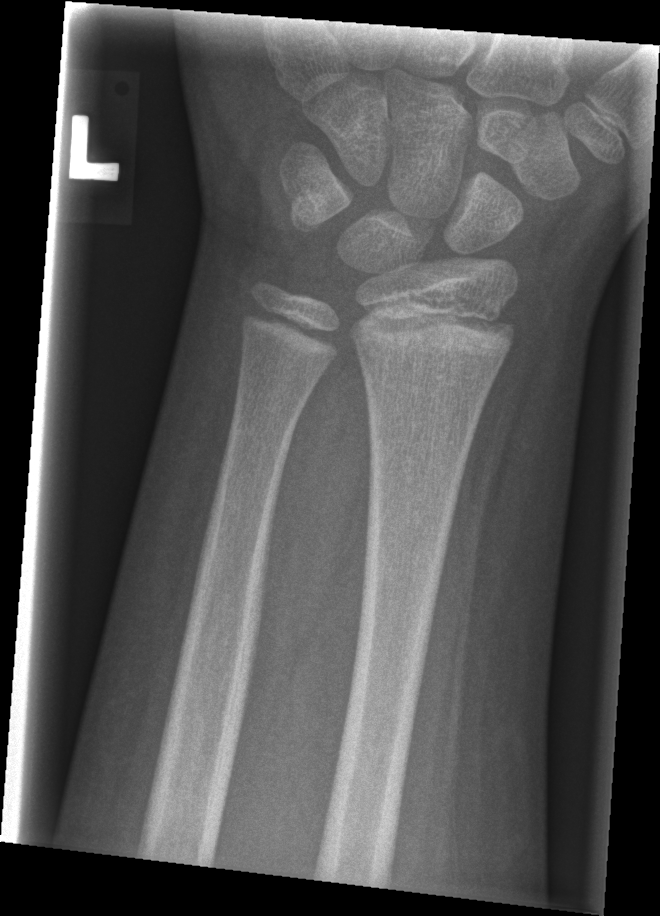
Left wrist plain film | PA/AP view | age 9.5 y, boy:
AO classification = 23r-E/2.1
Fx = present but not clearly seen in this view